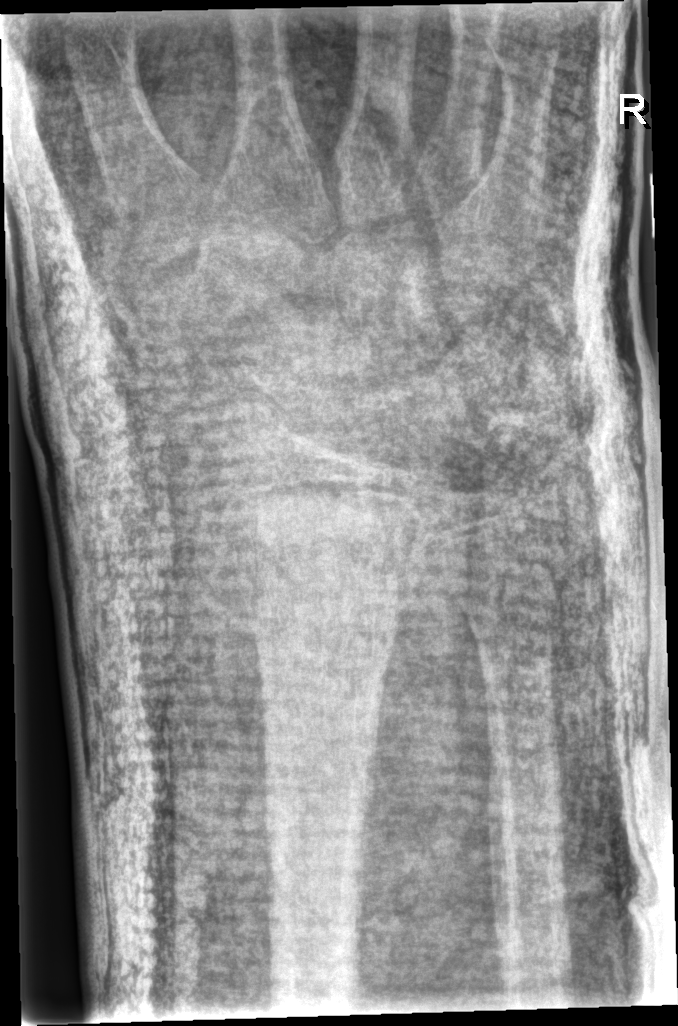
Right wrist X-ray, PA view, follow-up study, cast in situ.
  ao: 23r-E/2.1; 23u-E/7
  fracture: 1 @ (left=228, top=486, right=425, bottom=582)